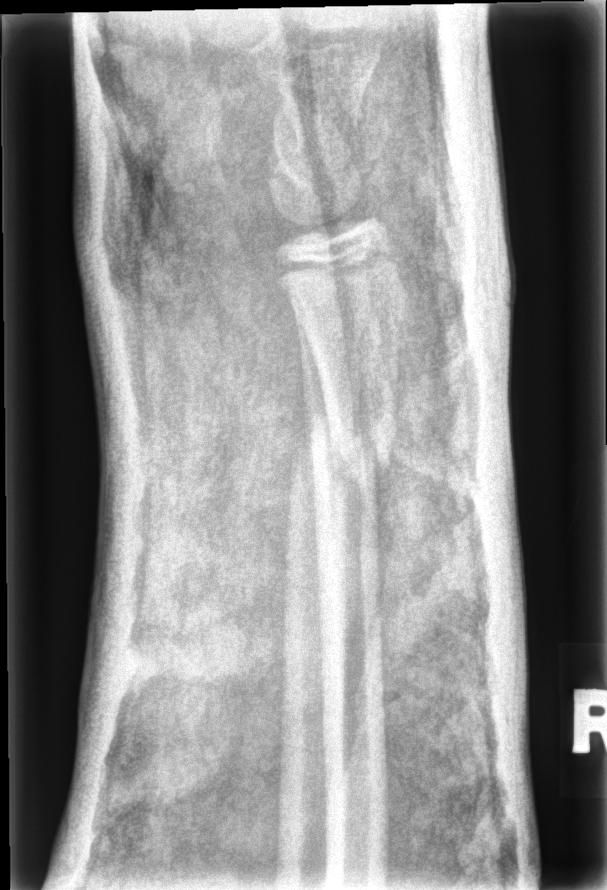
Lateral view · Rt pediatric wrist radiograph · acquired on Siemens · 607x890:
Findings: (coordinates are [x1, y1, x2, y2] in image pixels) One Fx at bbox(291, 402, 397, 493). AO code 23-M/3.1; 23u-E/7.